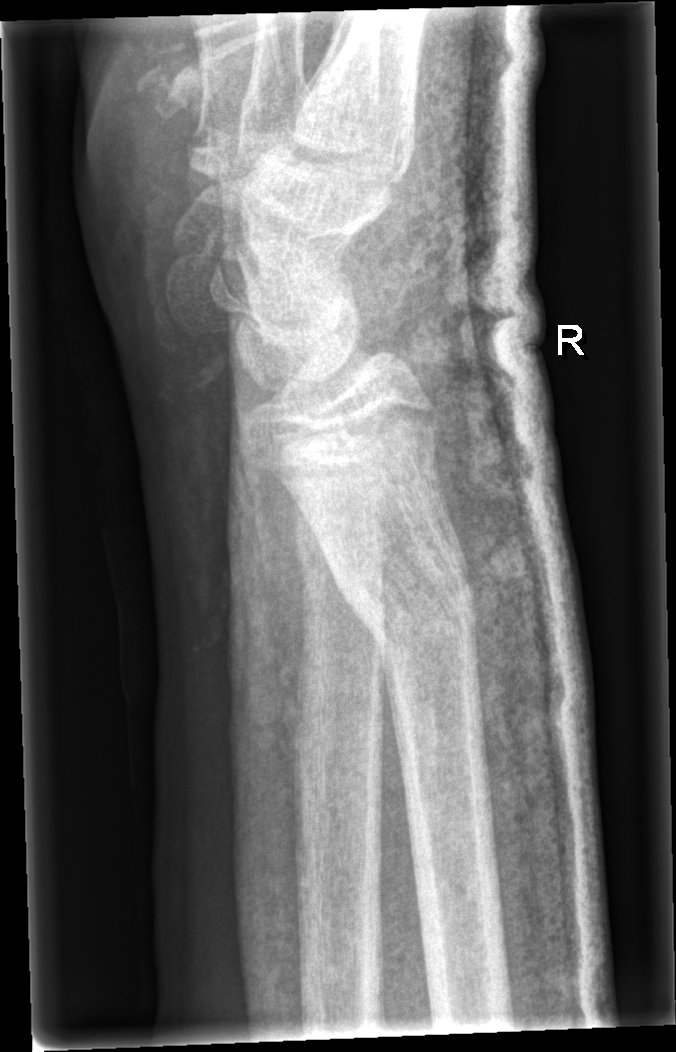 Lateral · Rt wrist radiograph · subsequent exam —
{
  "fracture": "<313,517>-<486,671>",
  "ao": "23-M/3.1"
}